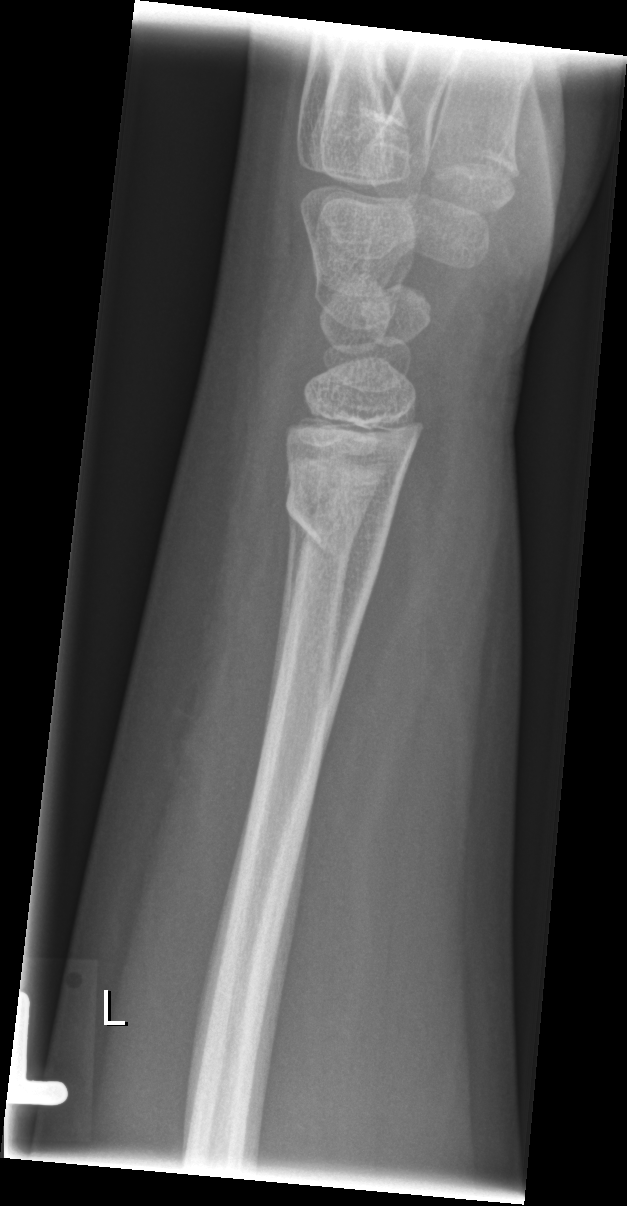 Lat view, L plain radiograph of the wrist, image 90.3 mm wide —
Findings: Bone fracture identified at 279,467,397,578. One pronator quadratus fat-pad sign at 317,434,448,847.